Rt wrist X-ray | PA/AP projection | image 99.8 mm wide —
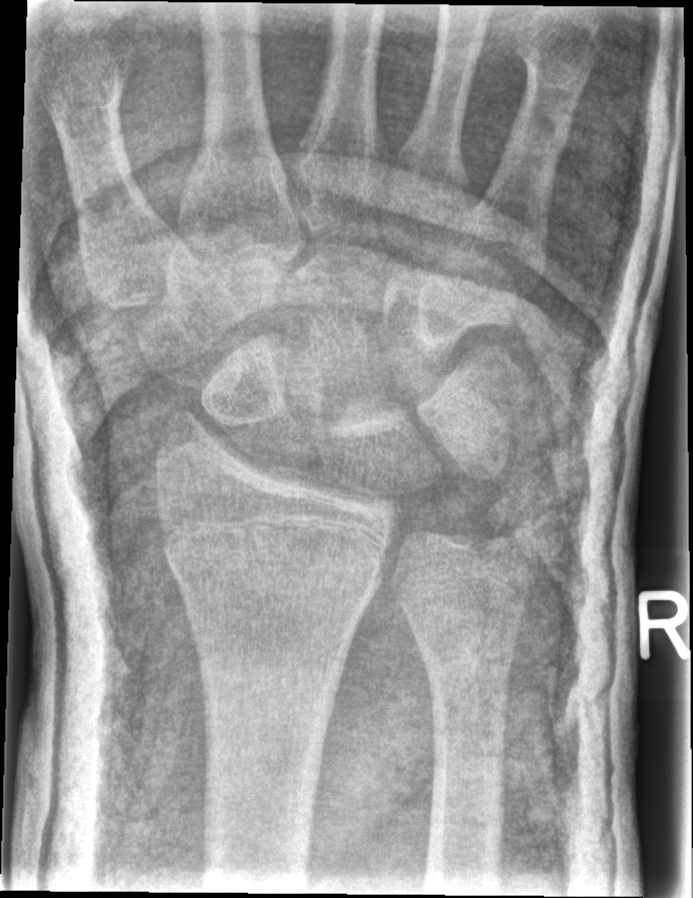
(coordinates are [x1, y1, x2, y2] in image pixels)
Fracture: [x1=160, y1=537, x2=386, y2=608] [x1=473, y1=483, x2=548, y2=559]